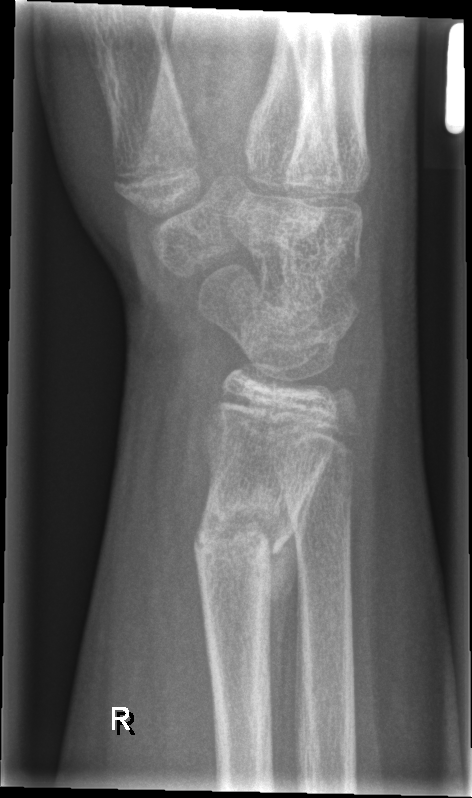

Lat · right wrist plain radiograph of the wrist · age 10.8 y, girl · 68.0 mm image width
Coordinates are [x1, y1, x2, y2] in image pixels. Periosteal reaction identified at [269, 510, 302, 652]. One bone fracture at [191, 486, 301, 628]. AO/OTA classification: 23r-M/3.1; 23u-E/7.